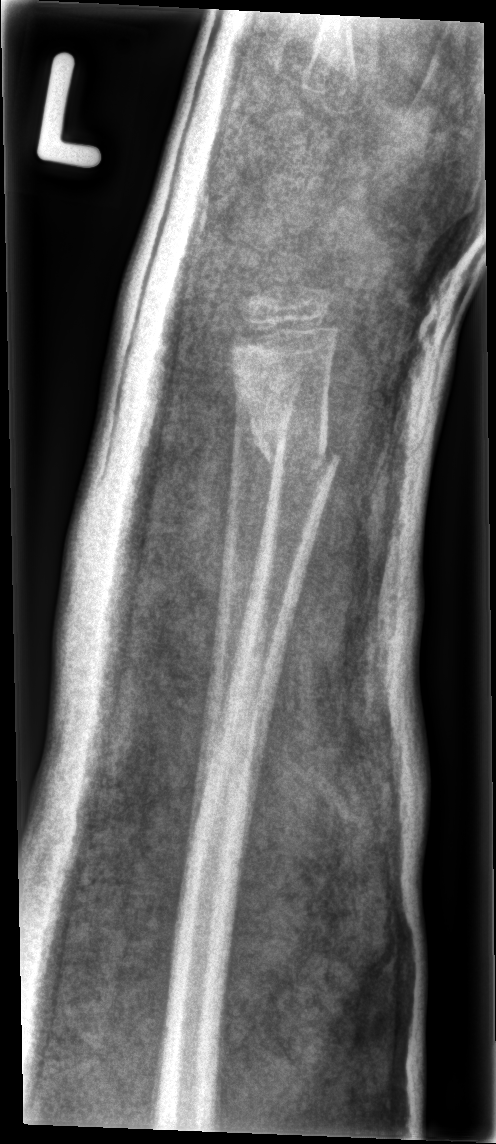 Lateral projection · left wrist X-ray · age 8.1 y, male · image width 71.4 mm:
(boxes as x1,y1,x2,y2 (top-left / bottom-right, pixel units))
Bone fracture: bbox(245, 409, 343, 482)